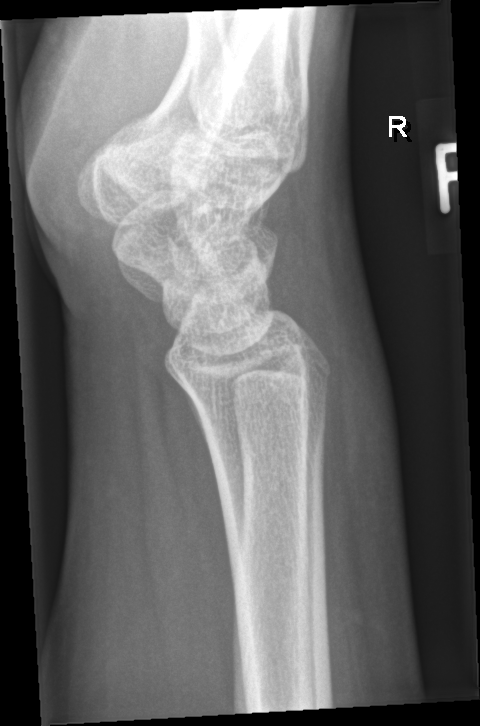 Lateral | right wrist plain film | girl, 15.3 yo | presentation radiograph | detector: Siemens | image size 480x726
FINDINGS — Fx: none.